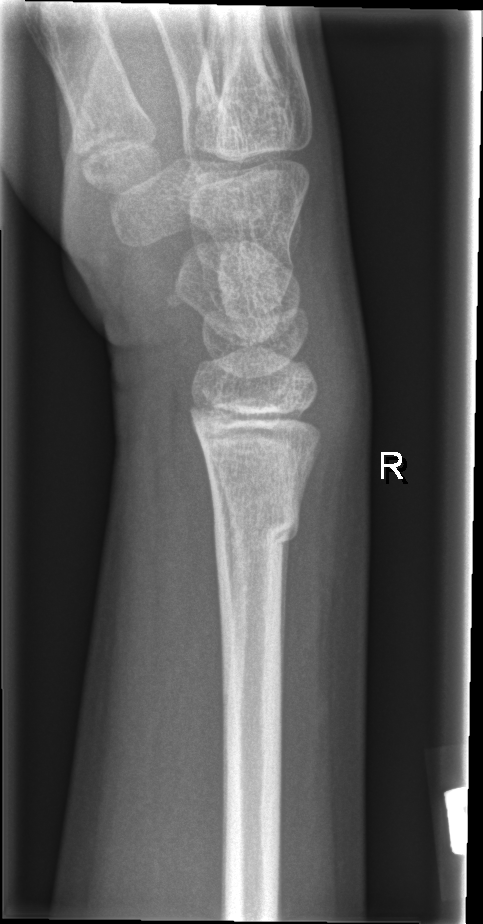
Right wrist pediatric wrist radiograph · lat view · image 69.6 mm wide —
{
  "fracture": "[x1=210, y1=501, x2=303, y2=570]",
  "ao": "23r-M/2.1"
}